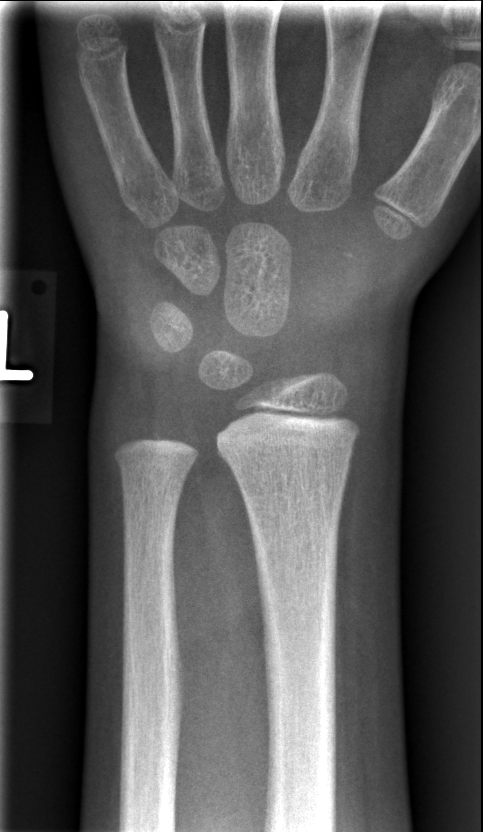 Frontal view · Lt plain radiograph of the wrist · 5.4-year-old boy · initial study · 69.6 mm image width
Fx = none labeled